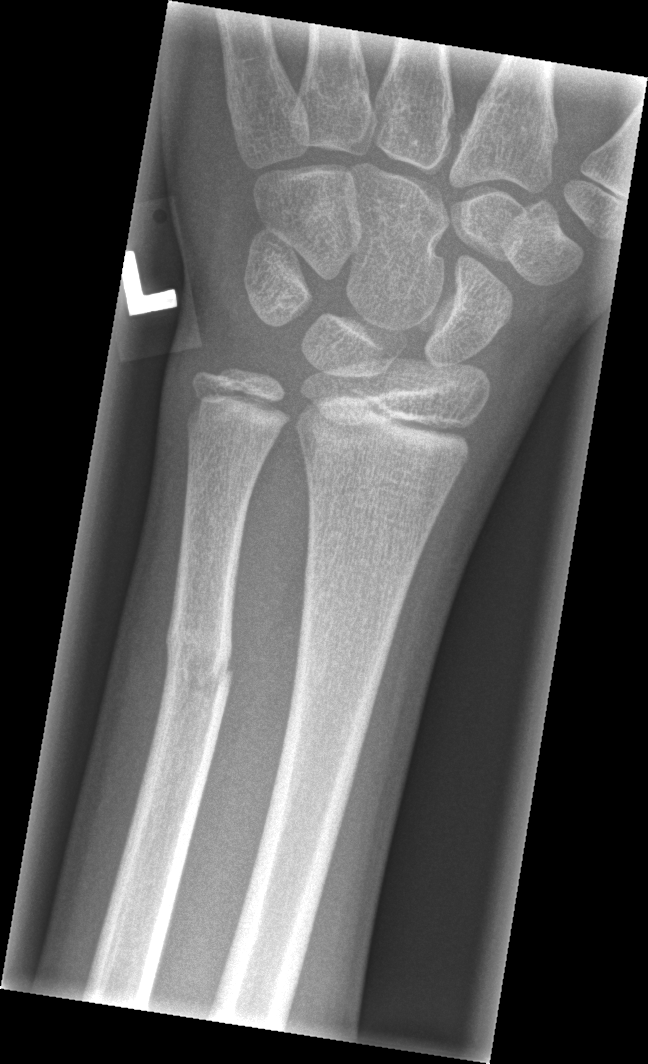

PA projection, left pediatric wrist radiograph
{"fracture": "1 @ bbox(163, 622, 237, 723)", "ao": "22u-D/2.1"}